Lt plain radiograph of the wrist | lateral view | 11.4y M | in cast | acquired on Siemens —
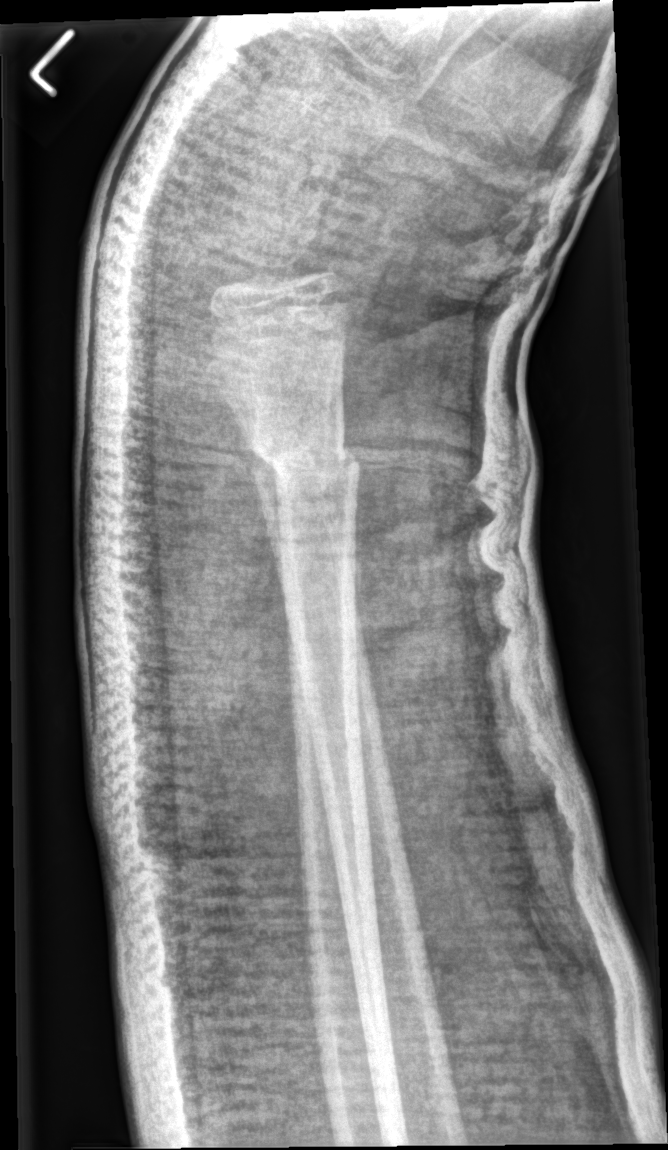

AO classification = 23r-M/3.1; 23u-M/2.1; 23u-E/7
fracture = 255 434 363 491